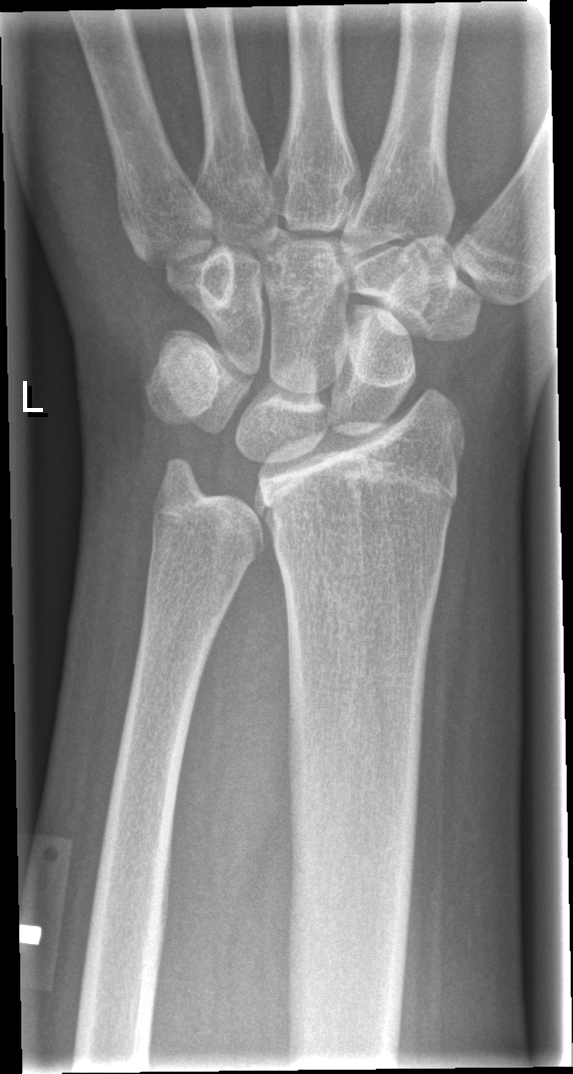

Left wrist plain film | AP projection | age 14.2 y, female —
Fx: none labeled